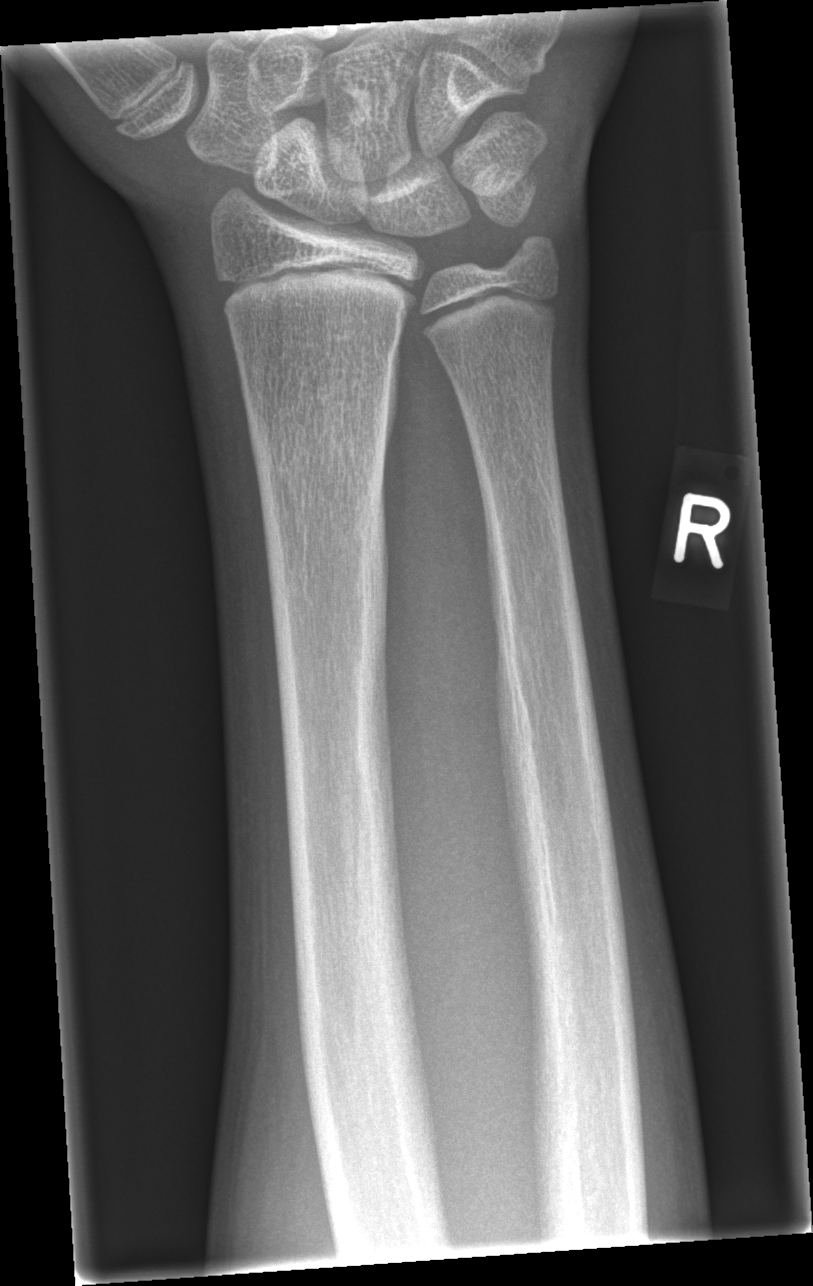 PA/AP view | R wrist radiograph | age 14.7 y, male —
fracture: 2 @ (245, 397, 394, 506), (507, 228, 566, 283)